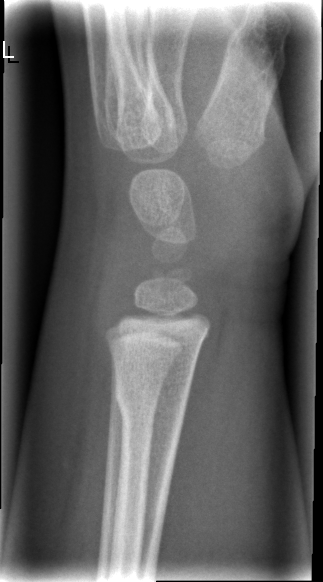

Left wrist plain film; lateral view; Siemens; image 46.5 mm wide; 323 x 582 px.
{"fracture": "1 @ [112, 371, 191, 426]"}